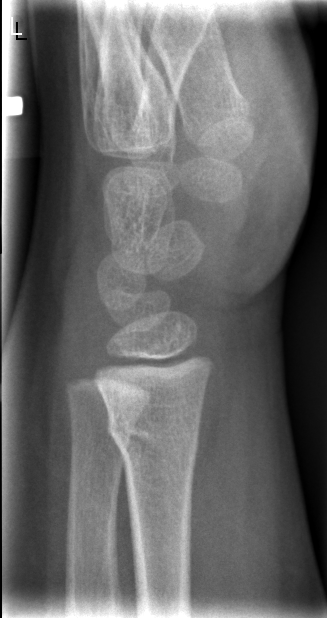

Left wrist plain film · lat view · pediatric patient (female, age 5.3) · presentation radiograph
Findings: One fracture at 103,409,203,485.